R wrist radiograph; posteroanterior; age 17.6 y, girl — 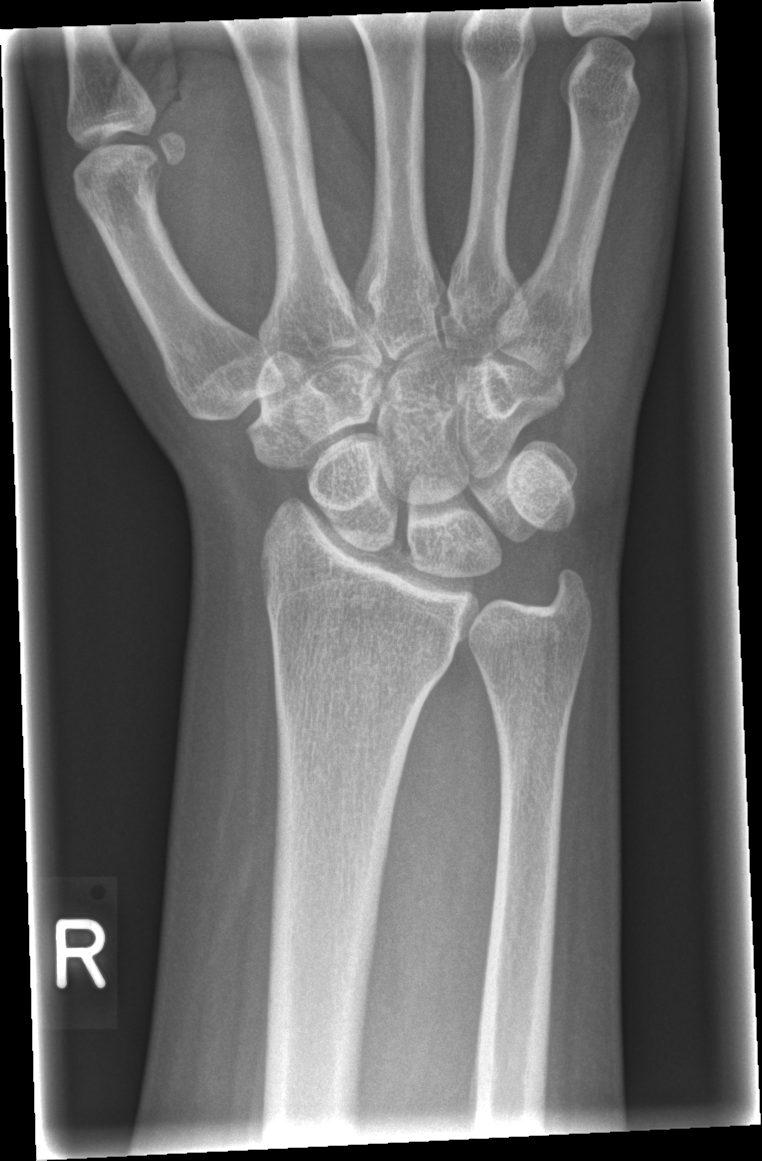
{"fracture": "none labeled"}